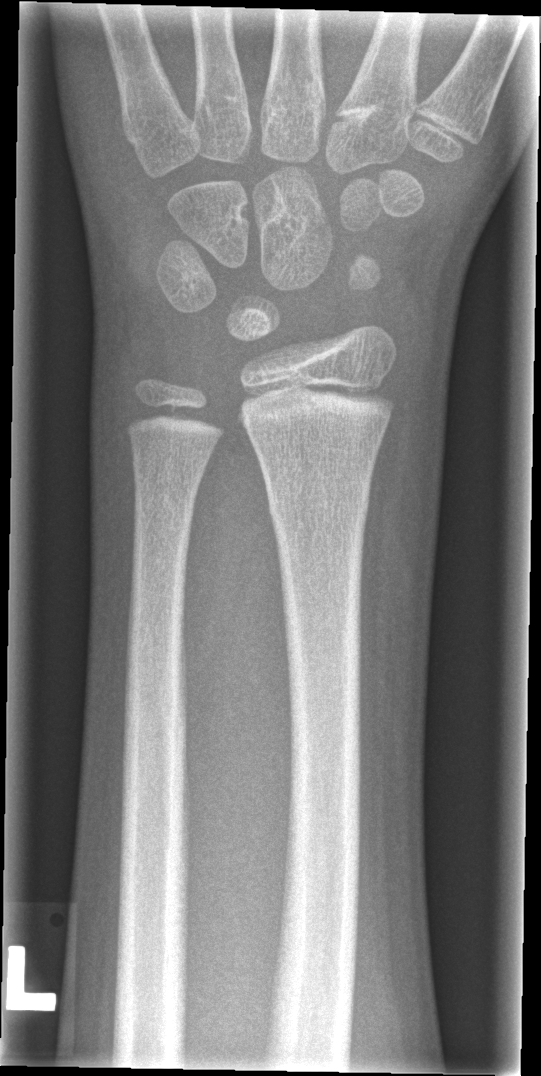
L plain radiograph of the wrist · PA projection · detector: Siemens · image size 541x1076
Fx = [x1=264, y1=479, x2=373, y2=534]